Lateral view · Rt wrist radiograph · image width 61.5 mm:

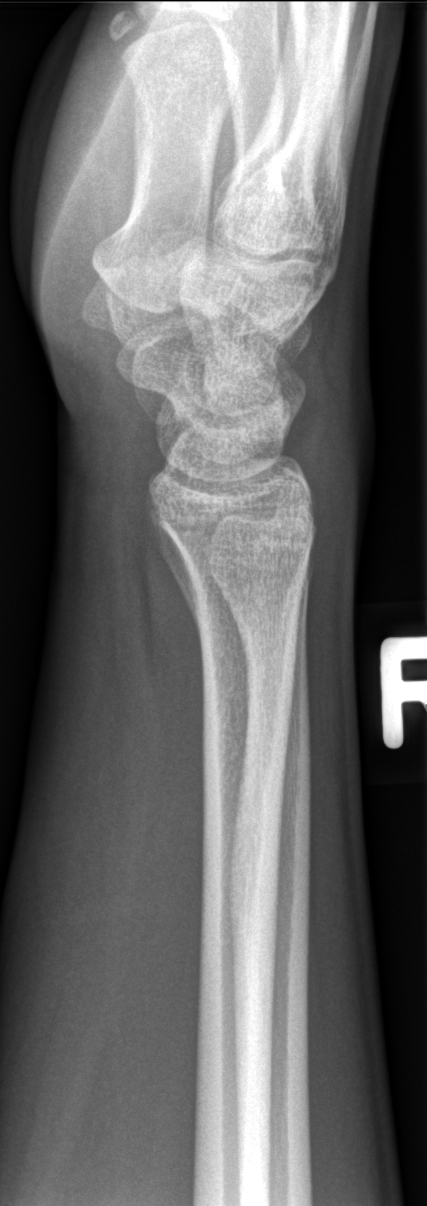
- No Fx annotated.